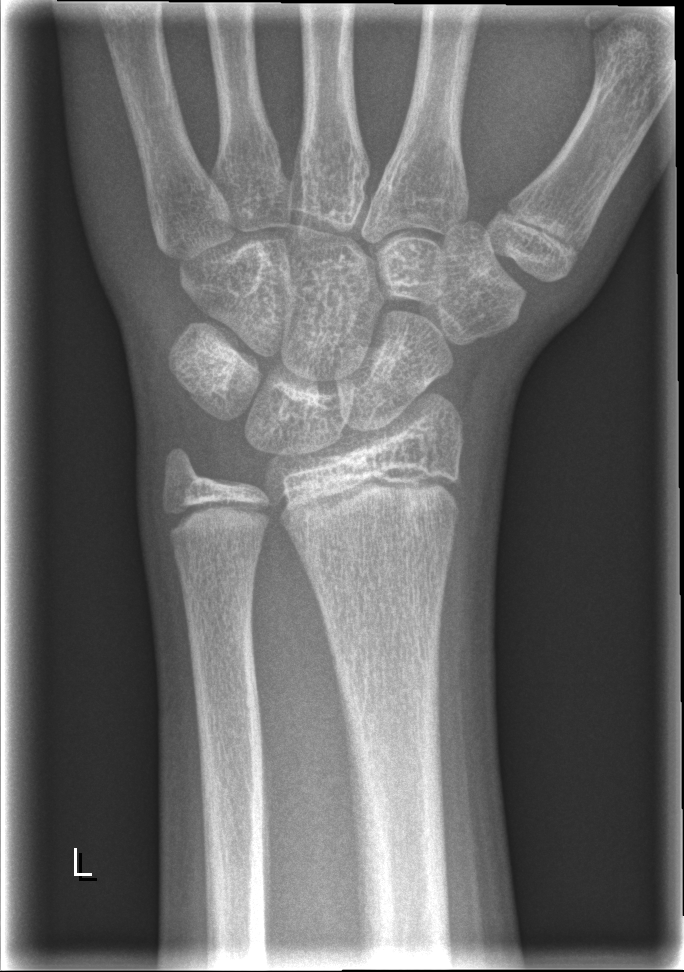
PA projection · left wrist XR.
Fx = none labeled